AP view | Rt wrist X-ray | initial study | 70.8 mm image width

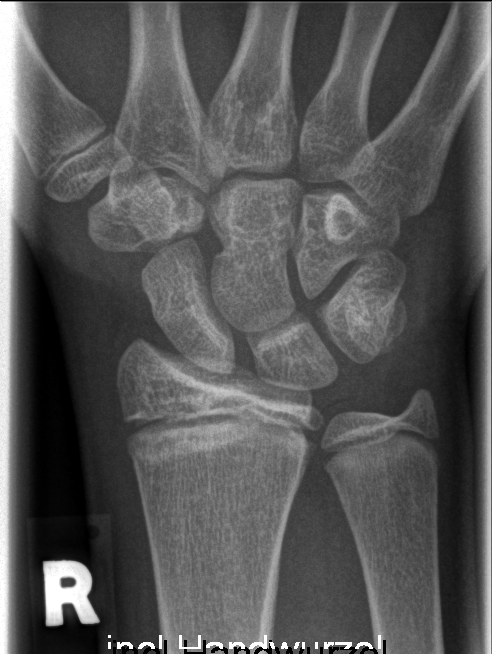 {"fracture": "none labeled"}